AP projection, left wrist radiograph, 603 by 1076 pixels — 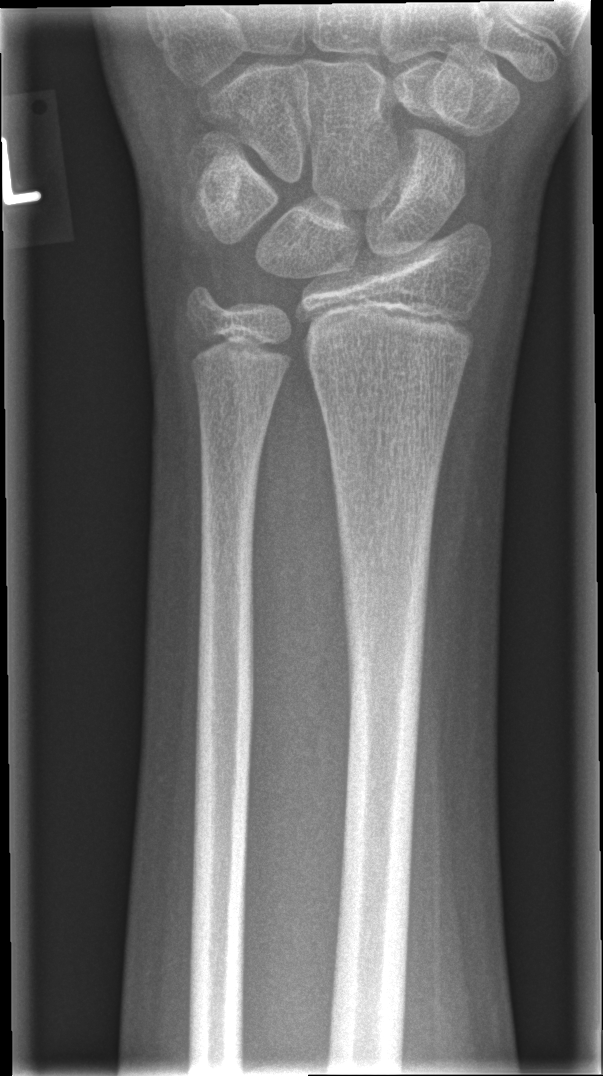
Fx = none labeled